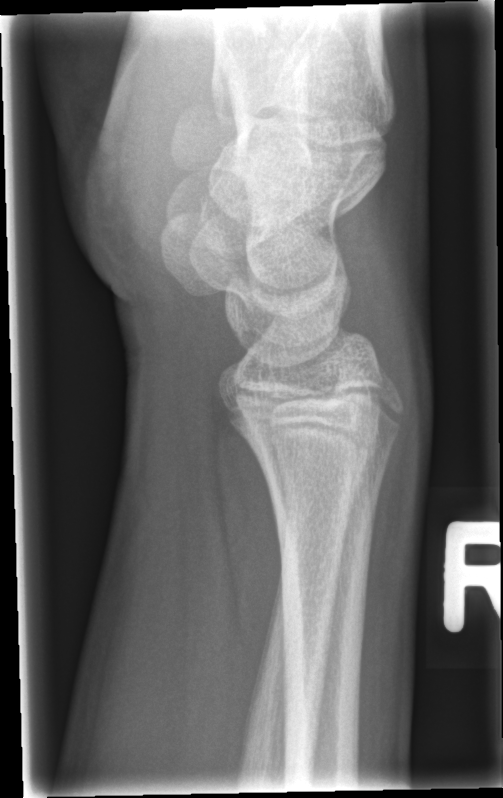 Rt wrist X-ray, lat, index exam.
Q: Locate any fractures.
A: No fracture labeled